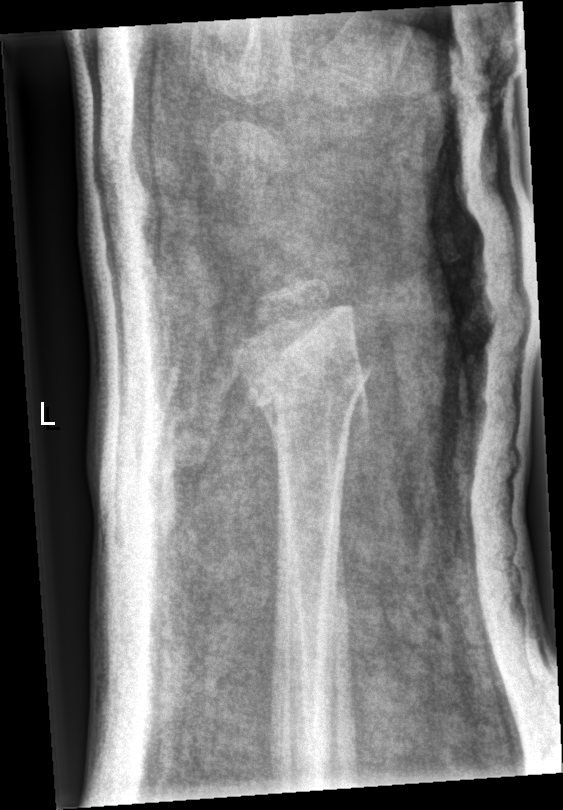 Lateral projection | left wrist X-ray | boy, 5.8 yo | cast in situ | image width 81.1 mm
* AO/OTA classification: 23-M/3.1.
* One fracture at 242,343,375,437.